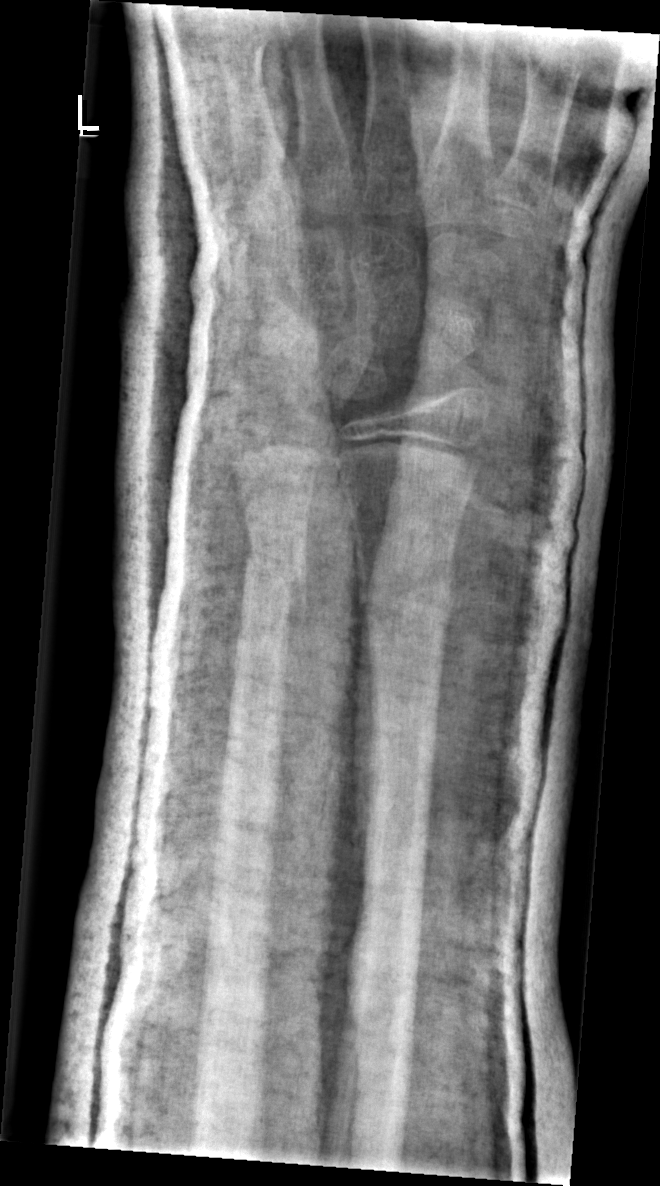 Frontal view · Lt wrist XR · pediatric patient (boy, age 8.9).
Fx: 2 @ [351, 567, 459, 645]; [240, 542, 311, 612]
AO/OTA: 23-M/3.1